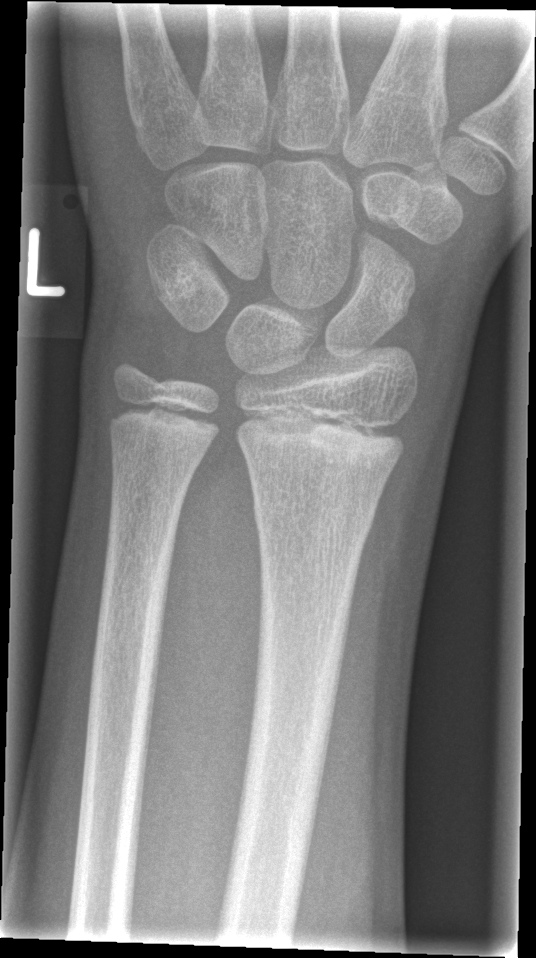

Lt wrist plain film | frontal view | age 11.3 y, male | image size 536x958:
One bone fracture at 250 493 378 544.